Lateral, L wrist plain film, 670x770
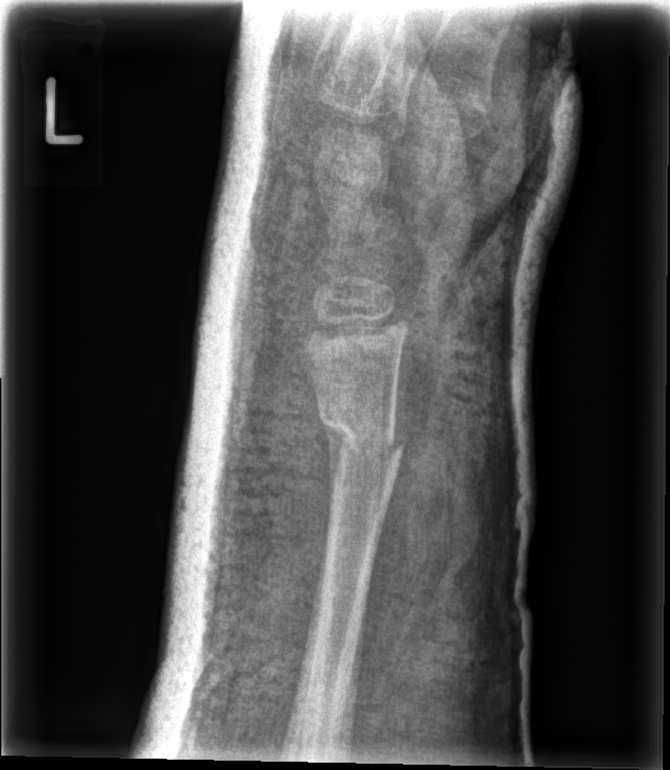
AO/OTA classification: 23r-M/3.1; 23u-M/2.1.
One bone fracture at 310 403 405 470.